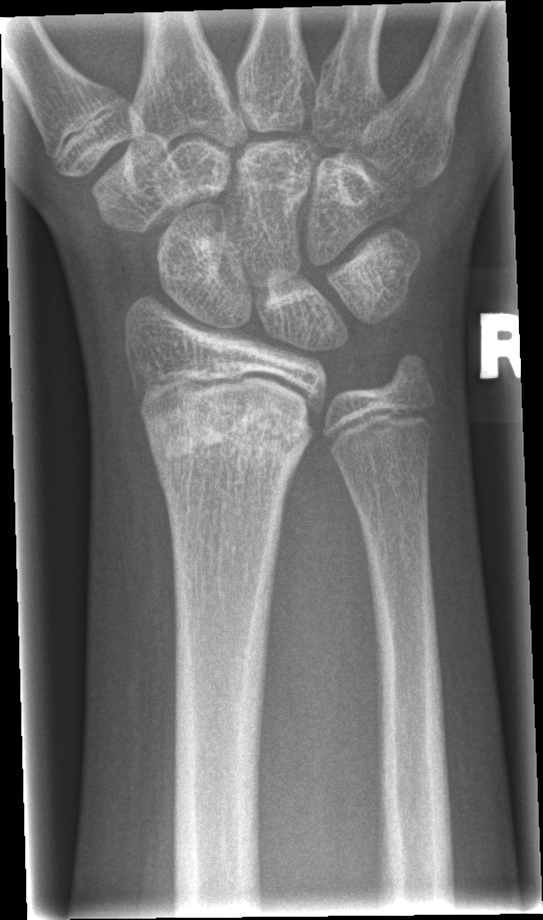
Posteroanterior, right wrist plain radiograph of the wrist, follow-up.
AO code 23r-M/3.1. Fx — 141,373,319,474.